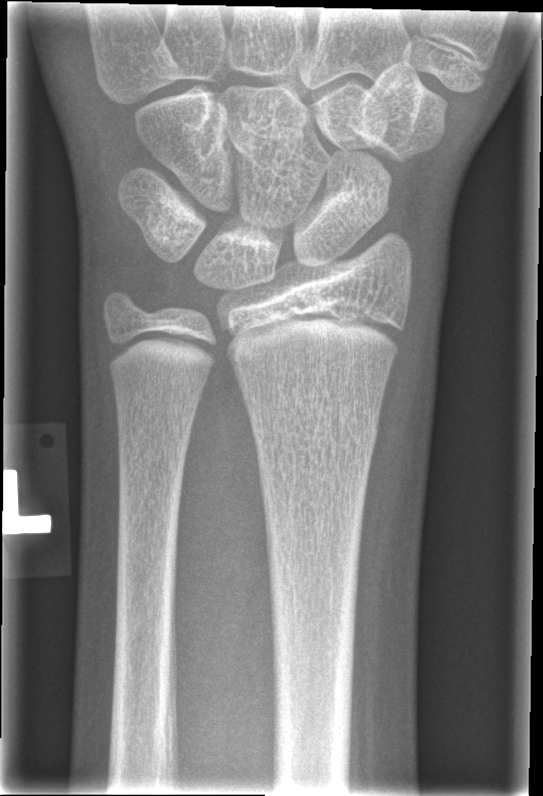 Left pediatric wrist radiograph · AP projection · age 11.1 y, female · 78.2 mm image width —
Boxes as x1,y1,x2,y2 (top-left / bottom-right, pixel units).
Bone fracture — (left=246, top=404, right=381, bottom=462).